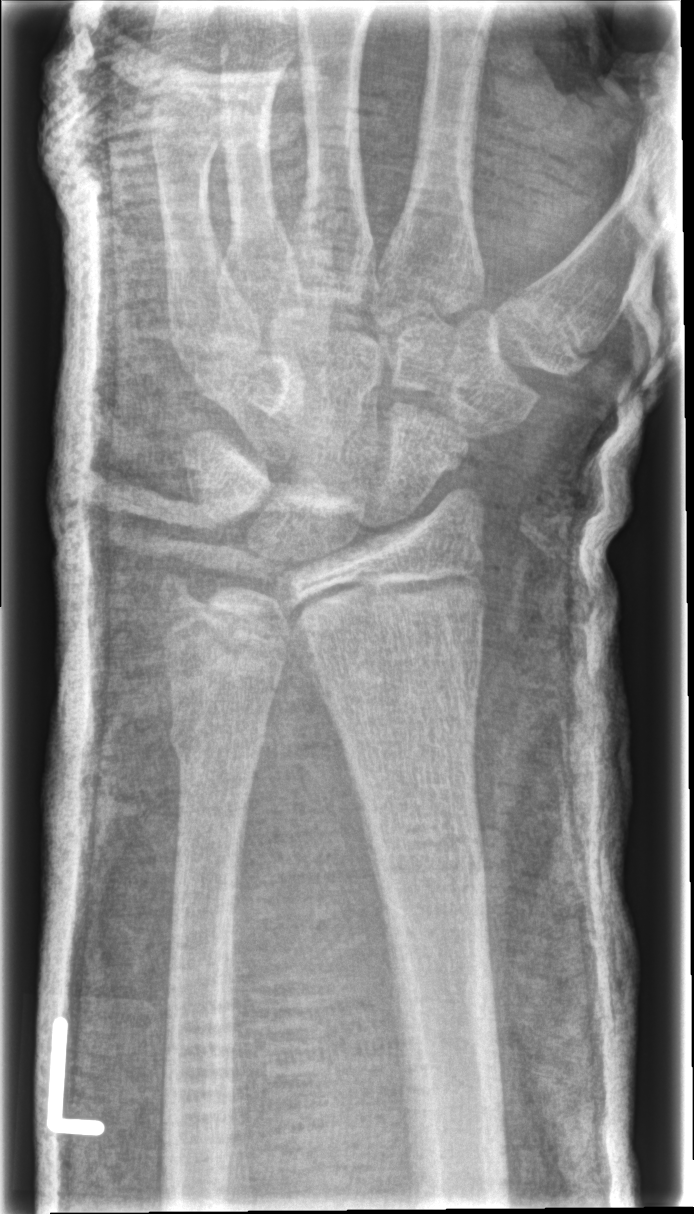

Frontal view | L wrist radiograph | cast present
- Fractures — [364, 818, 492, 893], [166, 713, 268, 775].
- AO/OTA classification: 23-M/2.1.